Lat projection, right wrist plain film 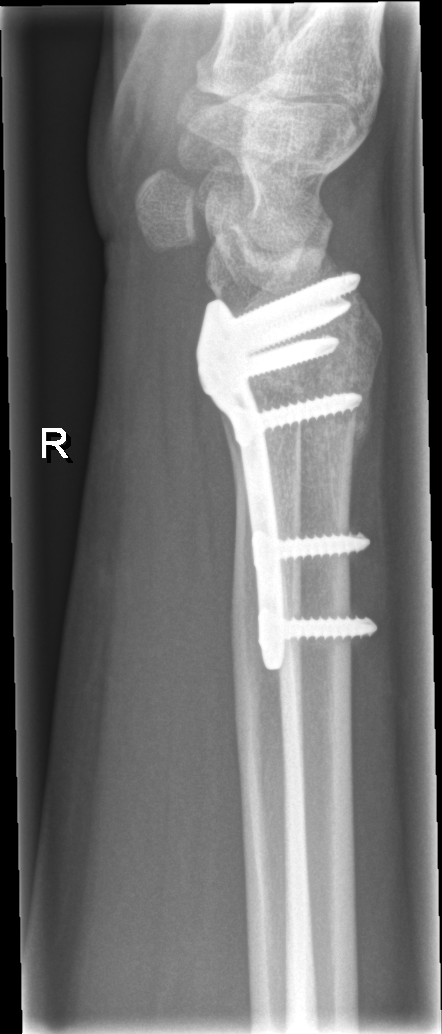 Fracture = 1 @ 228 274 388 469
AO classification = 23r-M/3.1; 23u-E/7
Metallic hardware = 1 @ 198 276 375 669